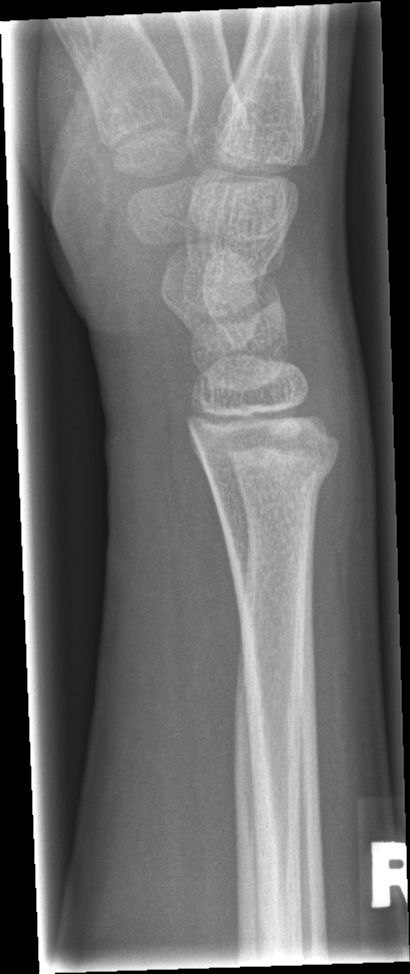 Right wrist plain radiograph of the wrist; lat; pediatric patient (male, age 10.9); presentation radiograph; Siemens.
• Coordinates are [x1, y1, x2, y2] in image pixels.
• Fracture — (197, 446, 341, 514).
• AO/OTA classification: 23r-M/2.1.